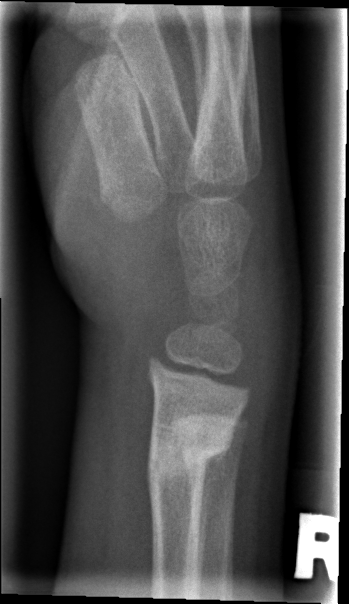
R wrist XR | lateral projection —
Osteopenia: present
AO classification: 23r-M/3.1; 23u-M/2.1
Fx: [x1=145, y1=418, x2=238, y2=489]